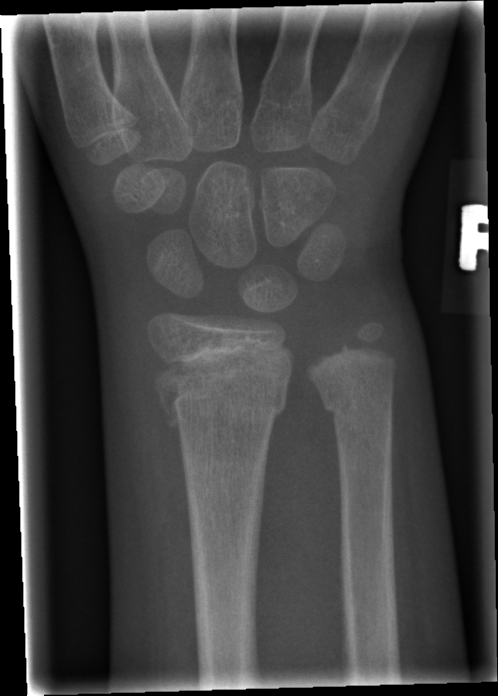

PA/AP view, right wrist plain radiograph of the wrist, female, 6.3 yo, acquired on Siemens, image size 498x696:
# bounding boxes in image-pixel xyxy
fracture: 2 @ <147,343>-<296,427>, <316,377>-<398,433>